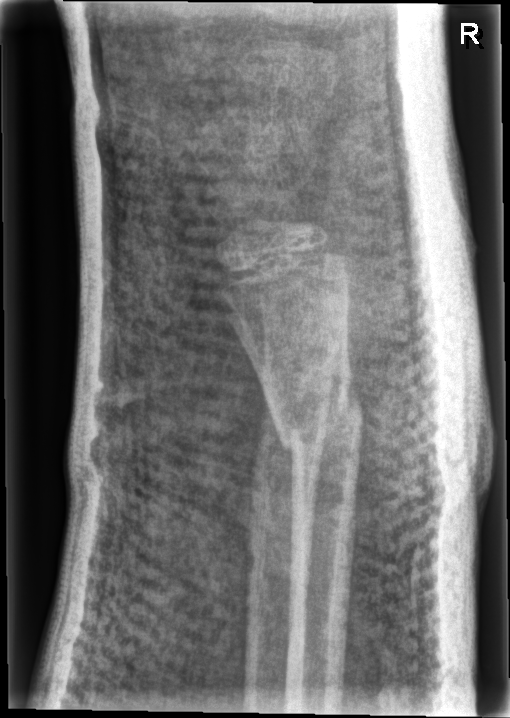
Rt pediatric wrist radiograph | lat projection | follow-up study | imaged through cast
AO classification: 23r-M/3.1; 23u-M/2.1
bone fracture: 1 @ 263 381 367 462